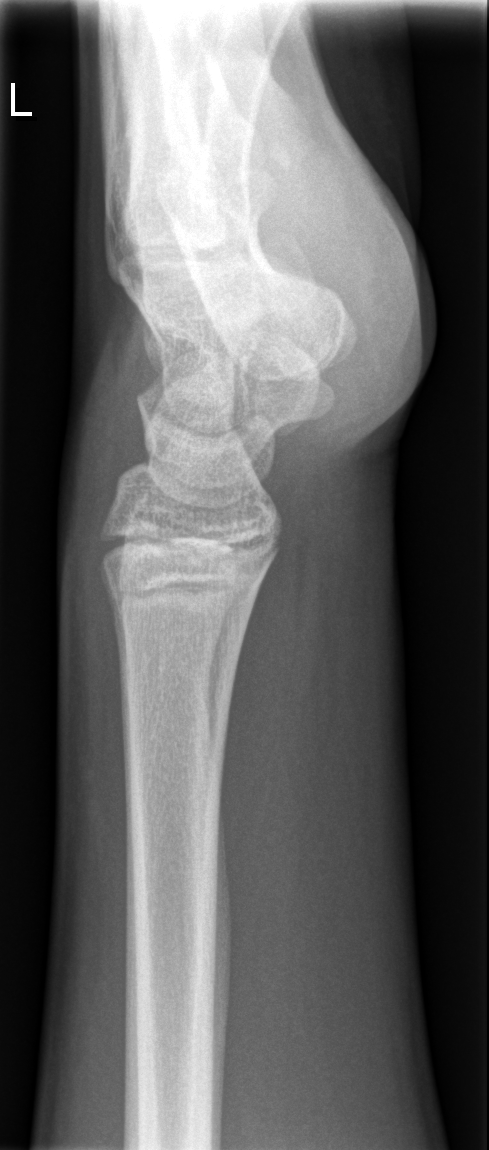 Lat view, left wrist XR, boy, 14.3 yo, 489x1150:
* Fracture: none labeled.